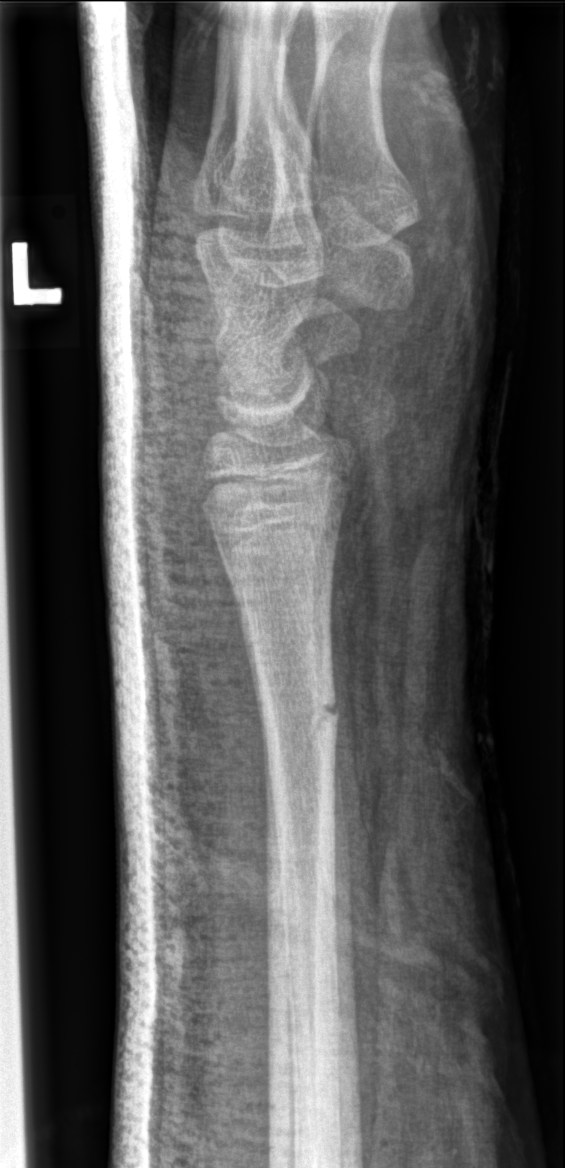 Left pediatric wrist radiograph | lateral view | in cast.
Bone fracture identified at 254 686 344 755.